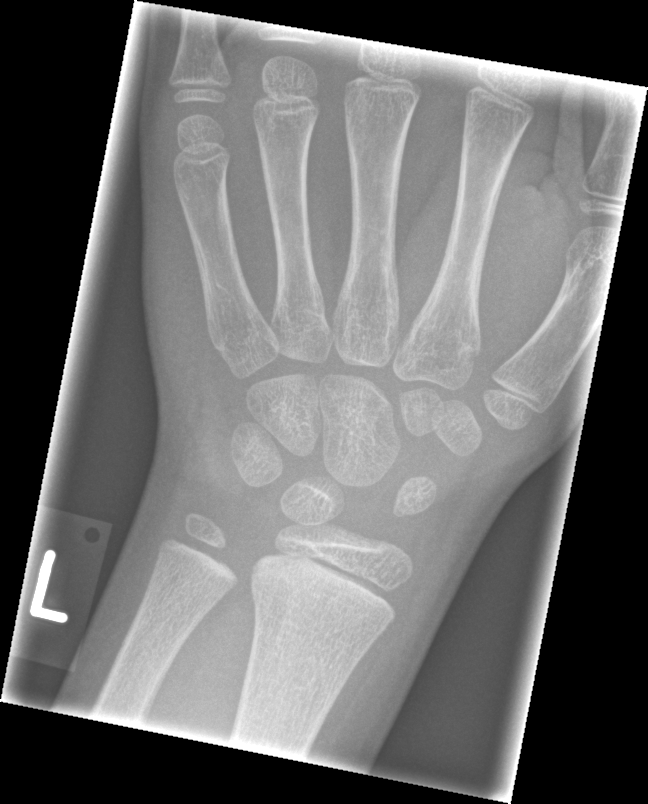
Left wrist X-ray | AP projection | 7.9-year-old female.
  ao: 23r-M/2.1
  fracture: present but not clearly seen in this view